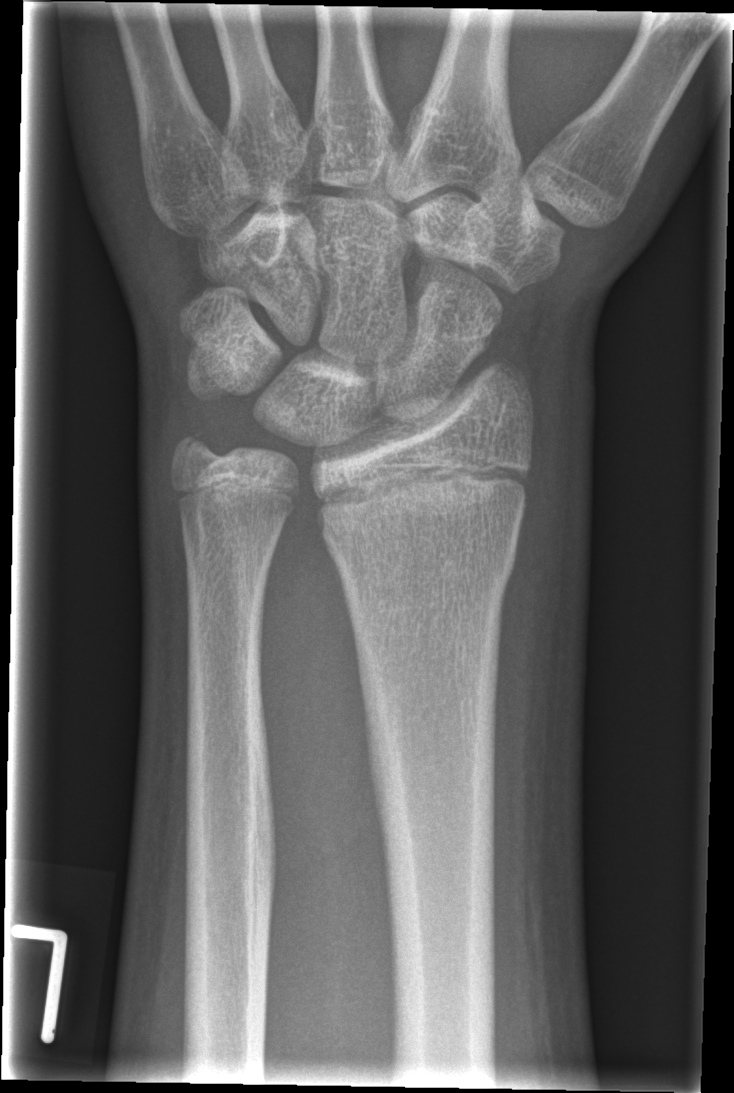
Lt pediatric wrist radiograph, AP, Siemens:
  # pixel coordinates, top-left origin, xyxy
  ao: 23r-E/2.1; 23u-E/7
  fracture: 2 @ <308,458>-<535,561>; <163,418>-<225,477>